Right pediatric wrist radiograph, posteroanterior view, initial study

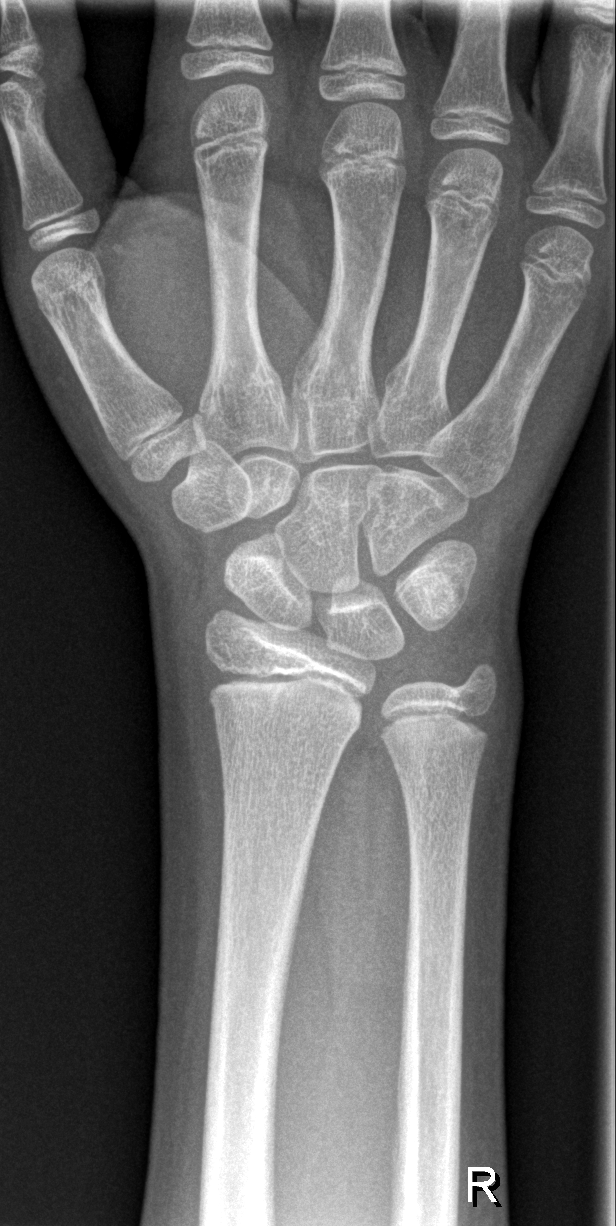

No fracture labeled.